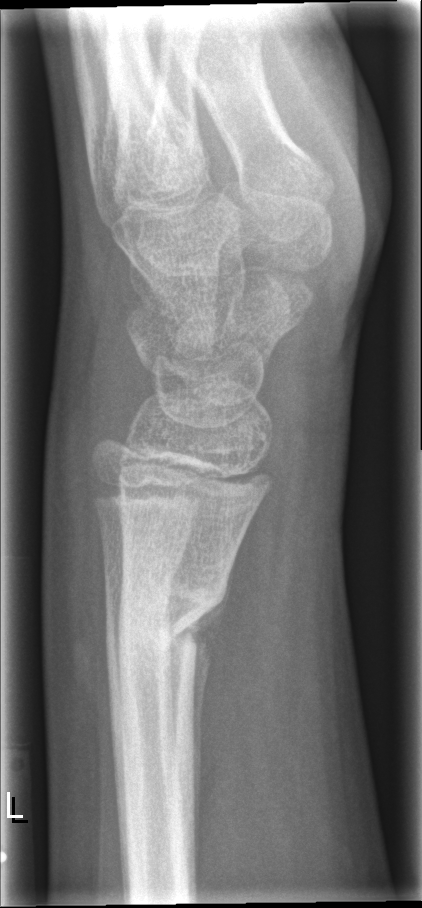 L wrist X-ray | lat view | 12.5-year-old boy | detector: Siemens.
FINDINGS — (pixel coordinates, top-left origin, xyxy) Reduced bone mineral density. One bone fracture at bbox(116, 571, 233, 666). Two periosteal new bone at bbox(172, 535, 243, 639), bbox(188, 641, 213, 864). AO code 23r-M/3.1; 23u-M/2.1.